PA/AP · right wrist X-ray · subsequent exam · image size 640x1229:

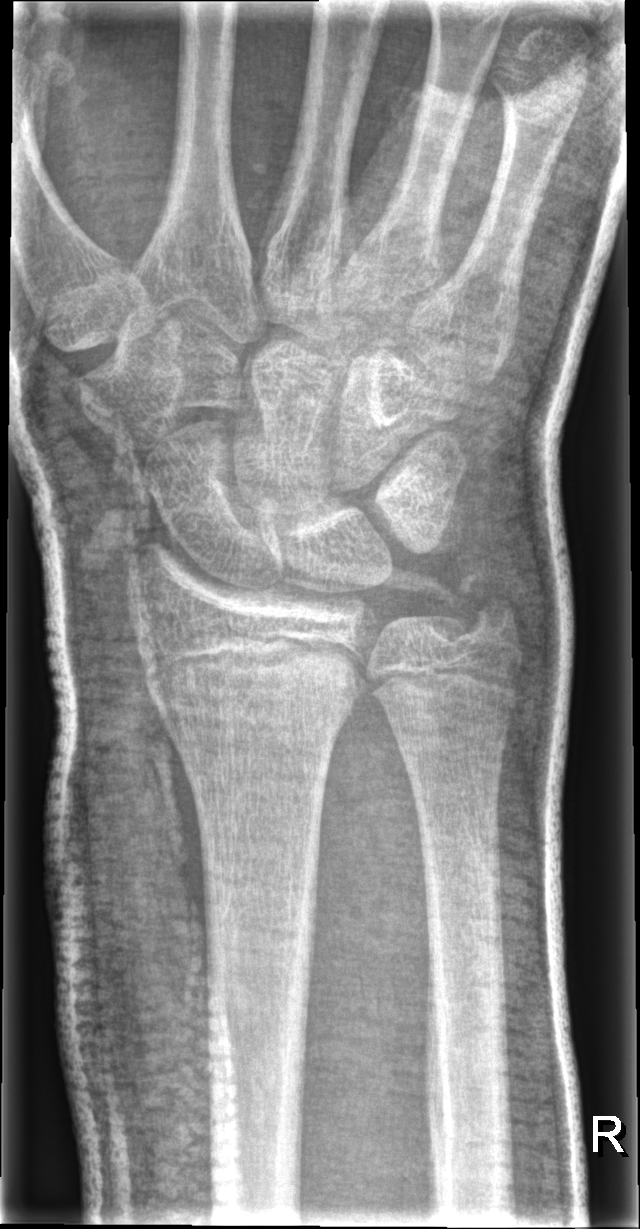 Osteopenia: present
Fracture: [x1=140, y1=624, x2=372, y2=748]; [x1=456, y1=570, x2=520, y2=639]
AO classification: 23r-E/2.1; 23u-E/7